Obl view; right wrist XR; boy, 17.9 yo; initial study; 112.3 mm image width; image size 780x1488.
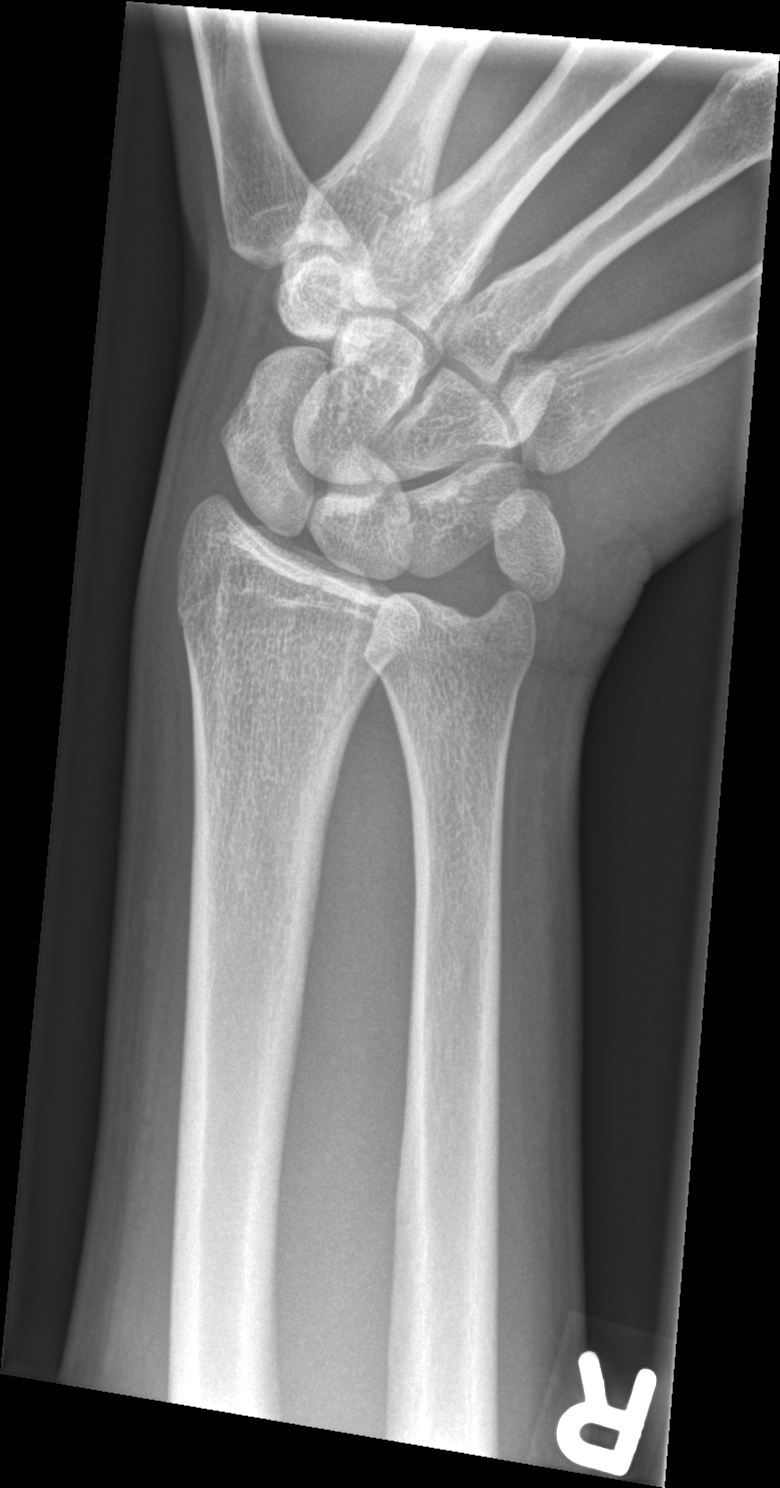
Fx: none labeled